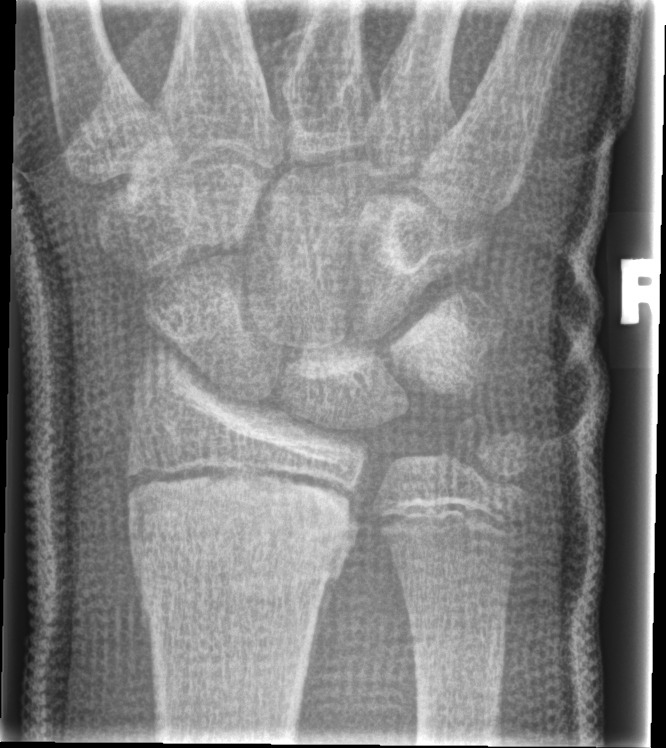

Frontal | R wrist plain film | 14.1-year-old male | cast in situ | Siemens | image 95.9 mm wide | image size 666x748.
osteopenia = present
AO code = 23r-E/2.1; 23u-E/7
fracture = 2 @ [122, 458, 364, 607], [450, 411, 540, 511]